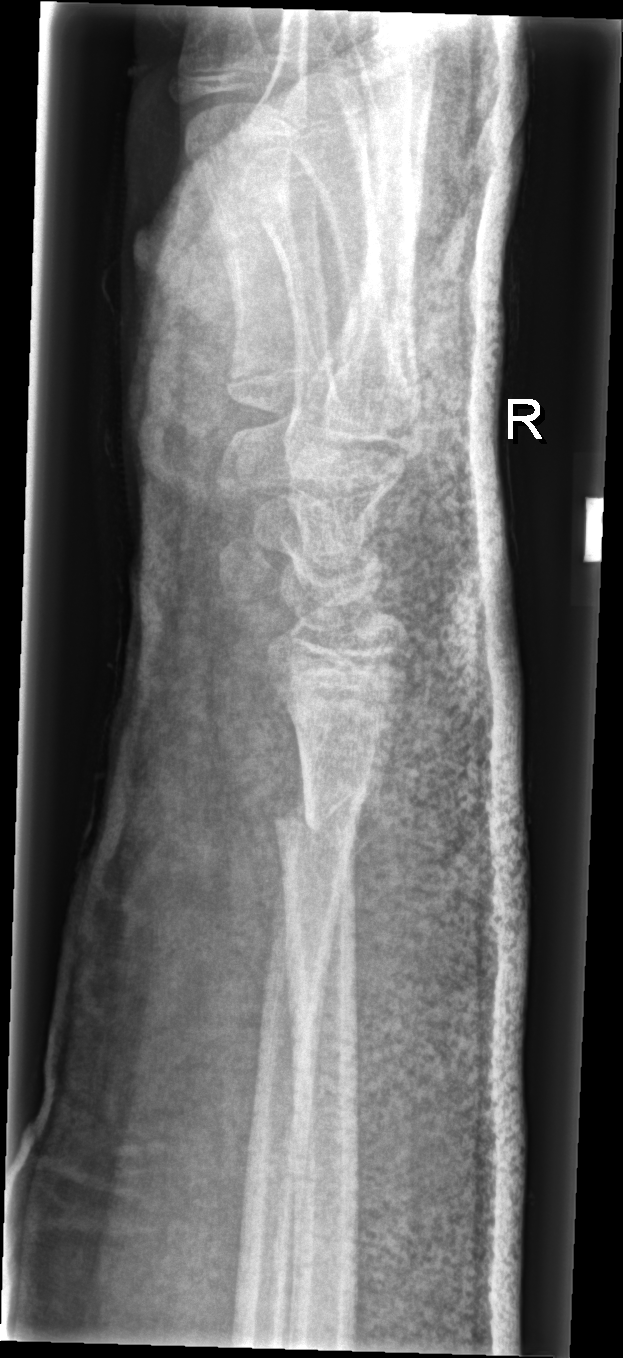
Lateral projection; R wrist X-ray; 12.4y F; cast present:
{"ao": "23r-M/3.1", "fracture": "270 771 376 864"}